Lateral projection, left wrist X-ray, in cast — 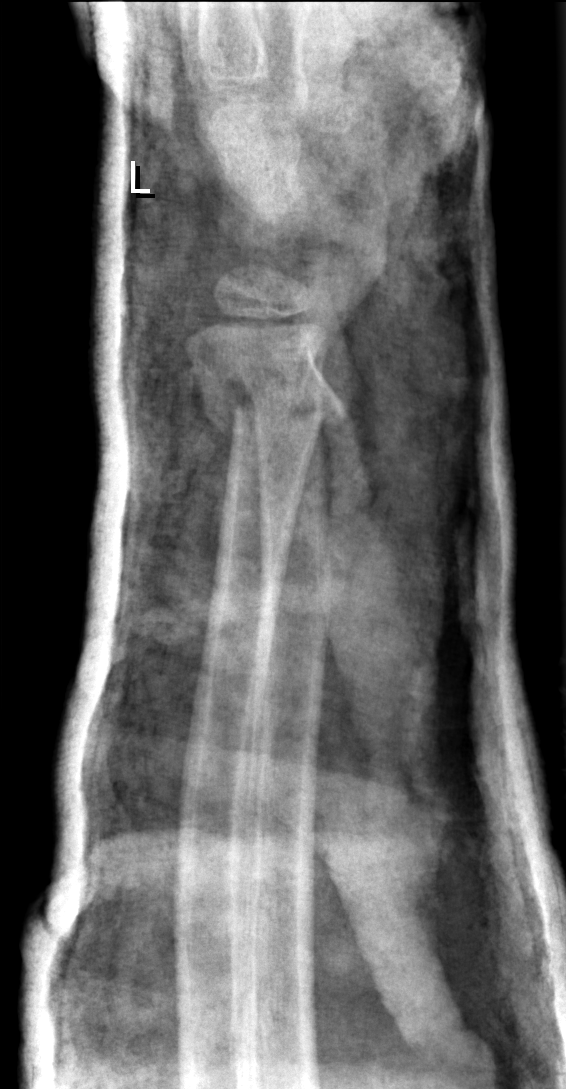 Bone fracture identified at (199, 383, 356, 454). Fracture classified AO/OTA 23r-M/3.1; 23u-M/2.1.